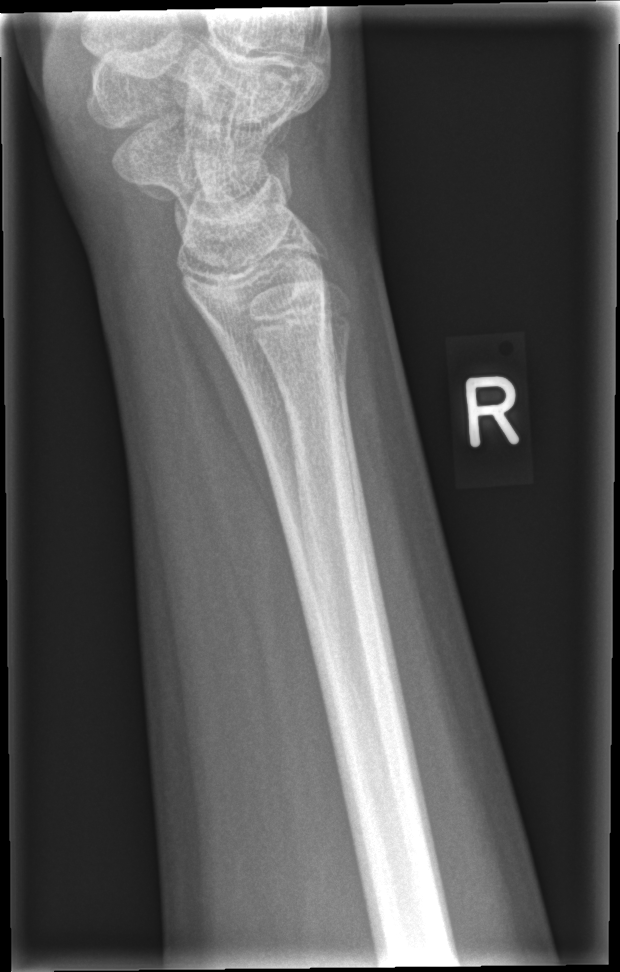

R pediatric wrist radiograph · lateral view · girl, 13.9 yo · 620x972.
No Fx annotated.